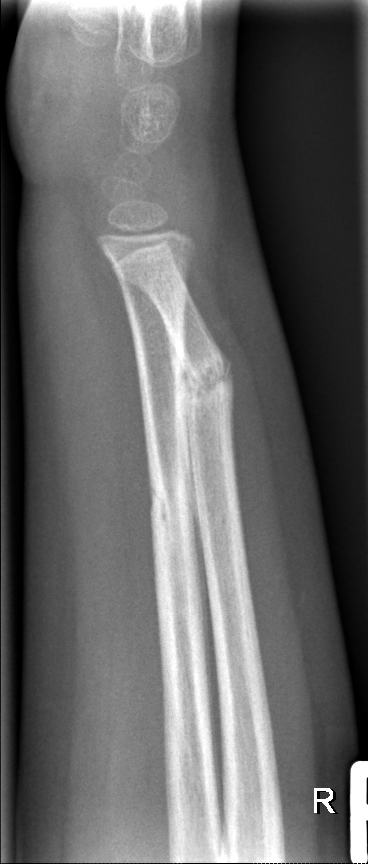

R wrist XR, lateral view, pediatric patient (female, age 3.9), subsequent exam.
Bone fracture identified at 144,464,205,547; 169,348,239,406. Fracture classified AO/OTA 22r-D/2.1; 23u-M/3.1.